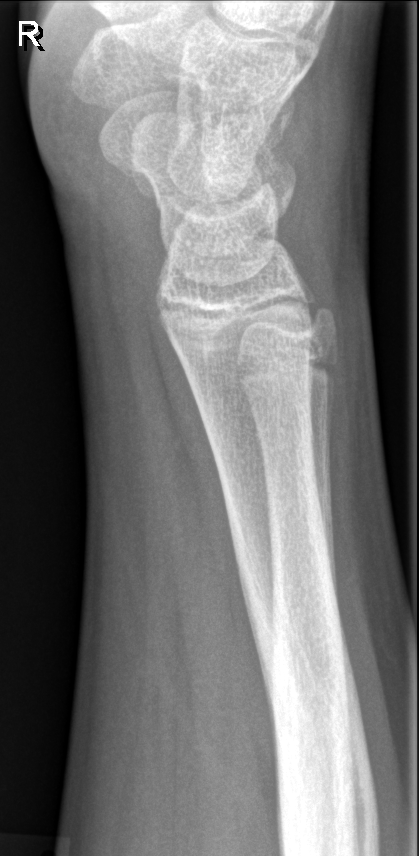
Lateral view, right wrist pediatric wrist radiograph, 12.4y F —
Fx = <251,608>-<368,856>